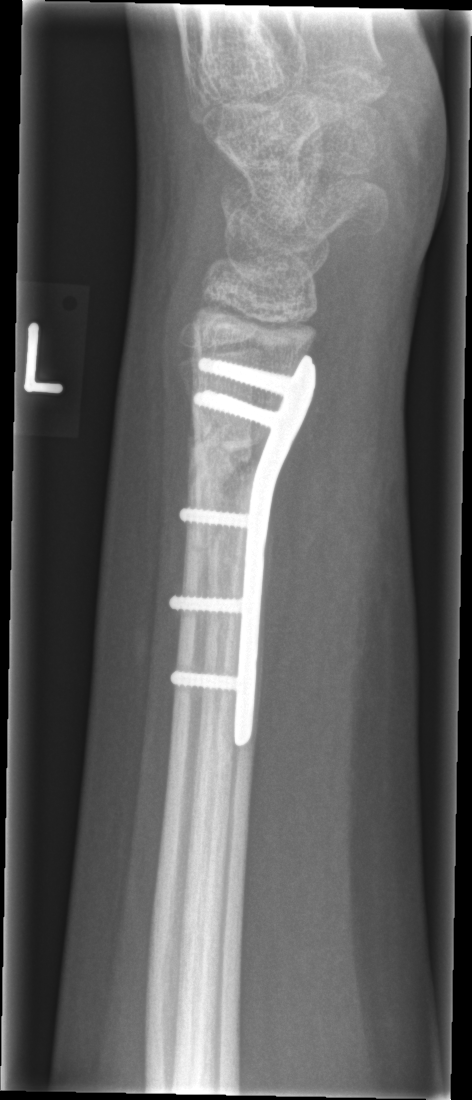

Lt wrist plain film | lateral | 9.5-year-old female | detector: Siemens | 68.0 mm image width | image size 472x1100 —
Fracture identified at bbox(181, 401, 270, 503). Metallic hardware: bbox(166, 351, 321, 749). Osteopenia.